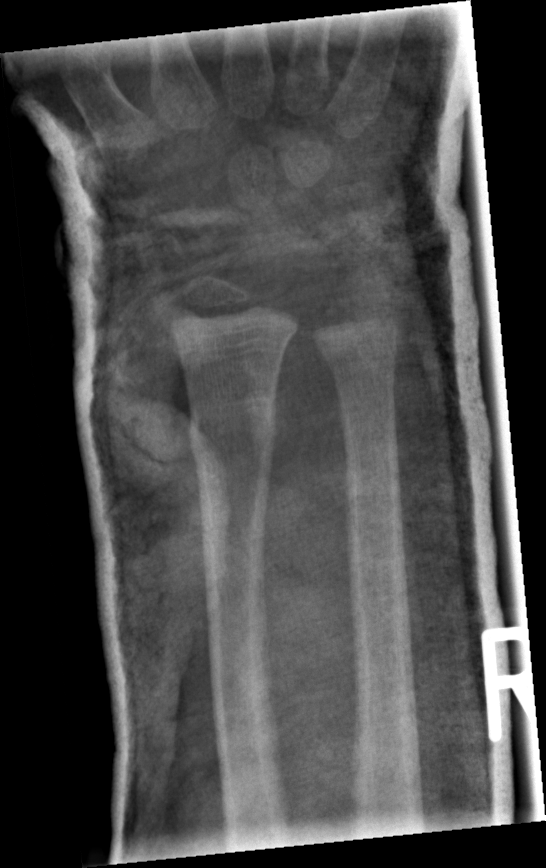
Frontal projection · right wrist radiograph · detector: Siemens · 546 x 868 px
• Pixel coordinates, top-left origin, xyxy.
• One bone fracture at bbox(184, 403, 282, 469).